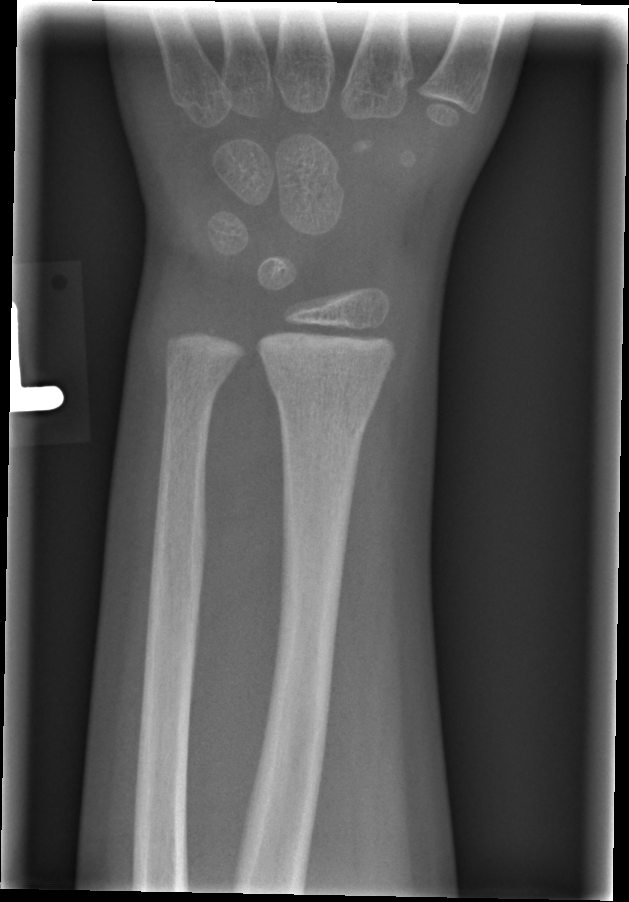 Left wrist plain film · AP projection · detector: Siemens.
Findings: Two Fx at (left=264, top=368, right=385, bottom=429) (left=160, top=355, right=233, bottom=406). AO/OTA classification: 23-M/2.1.